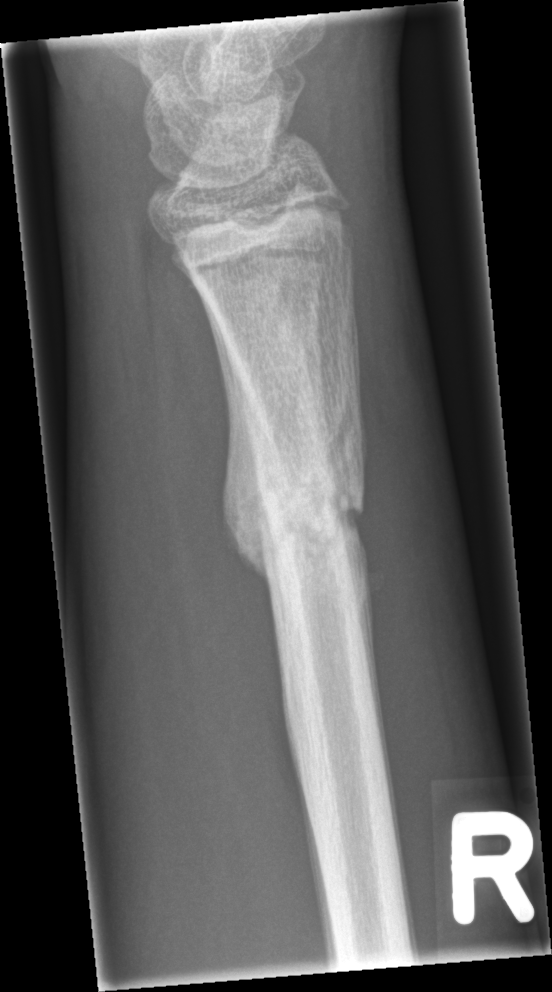 Lat view · right wrist X-ray · image 79.5 mm wide:
Periosteal new bone: [212, 332, 277, 588].
AO code 23-M/3.1.
Bone fracture identified at [255, 460, 366, 558].